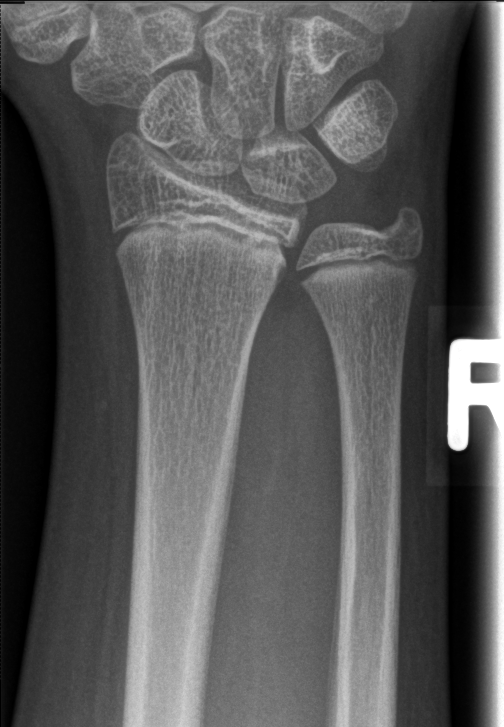

Frontal, right wrist plain radiograph of the wrist, pediatric patient (female, age 11.8), detector: Siemens, 504 by 727 pixels
FINDINGS — No fracture labeled.